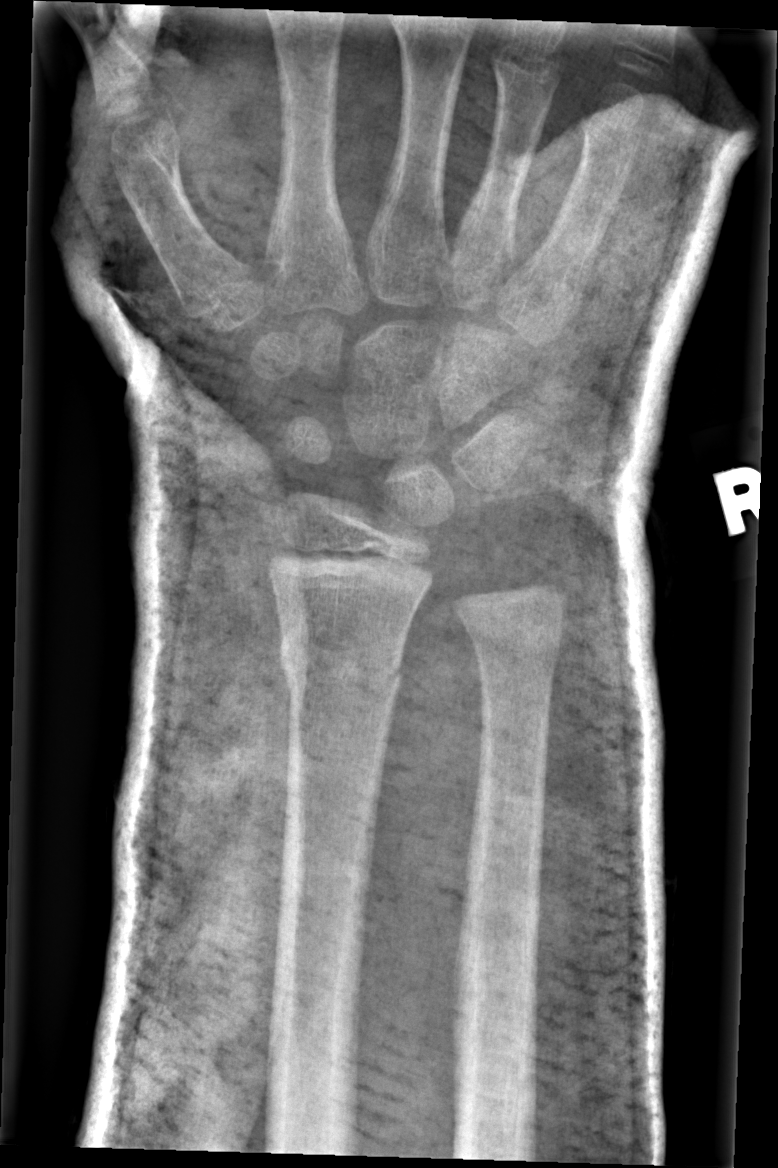 Posteroanterior view | right wrist XR | pediatric patient (male, age 8.2) | subsequent exam | cast present | 778 by 1168 pixels —
FINDINGS: (boxes as x1,y1,x2,y2 (top-left / bottom-right, pixel units)) Fracture classified AO/OTA 23r-M/3.1. One bone fracture at 276,619,406,704.